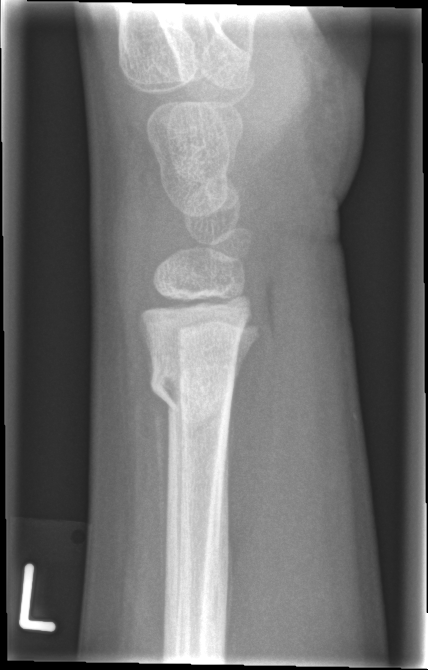
Left wrist X-ray · lat · subsequent exam · Siemens
Reduced bone mineral density.
Bone fracture: (left=146, top=352, right=238, bottom=430).